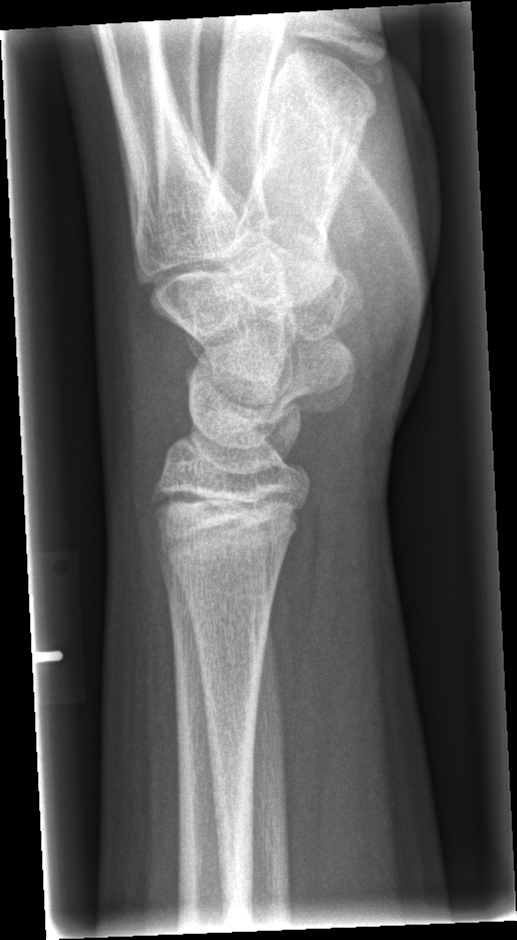

Left wrist radiograph · lateral projection · age 11.7 y, boy
No fracture bounding box.